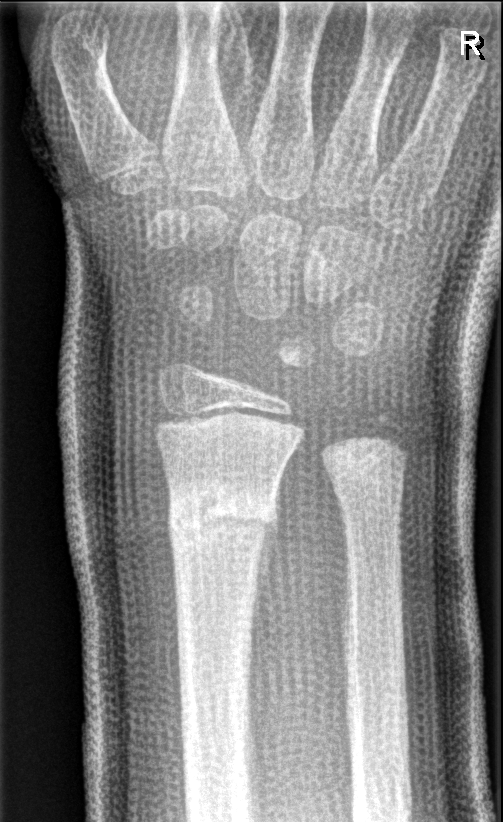

PA projection; Rt wrist X-ray; subsequent exam; in cast; acquired on Siemens
Two fractures at 162 482 283 556 | 330 466 407 511.